Lateral; left wrist X-ray; female, 10.9 yo: 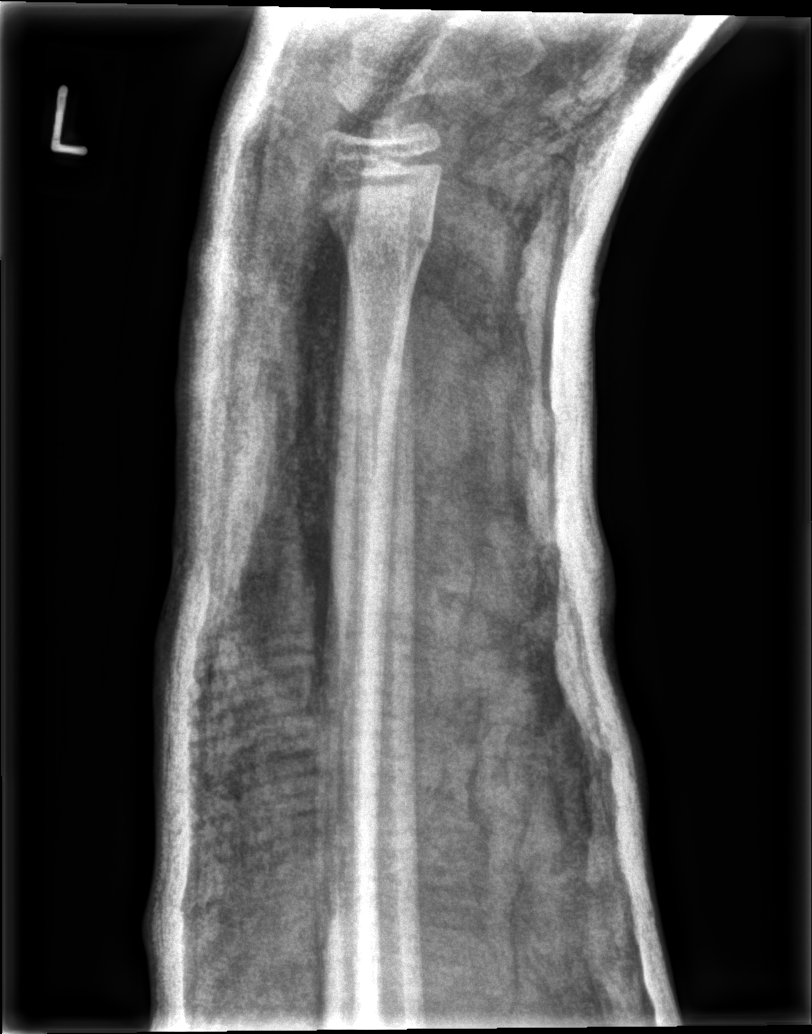 • Fracture classified AO/OTA 23r-M/3.1; 23u-E/7.
• Fx — (left=319, top=196, right=439, bottom=268).